Left wrist X-ray | posteroanterior | pediatric patient (male, age 10.5) | 91.0 mm image width —

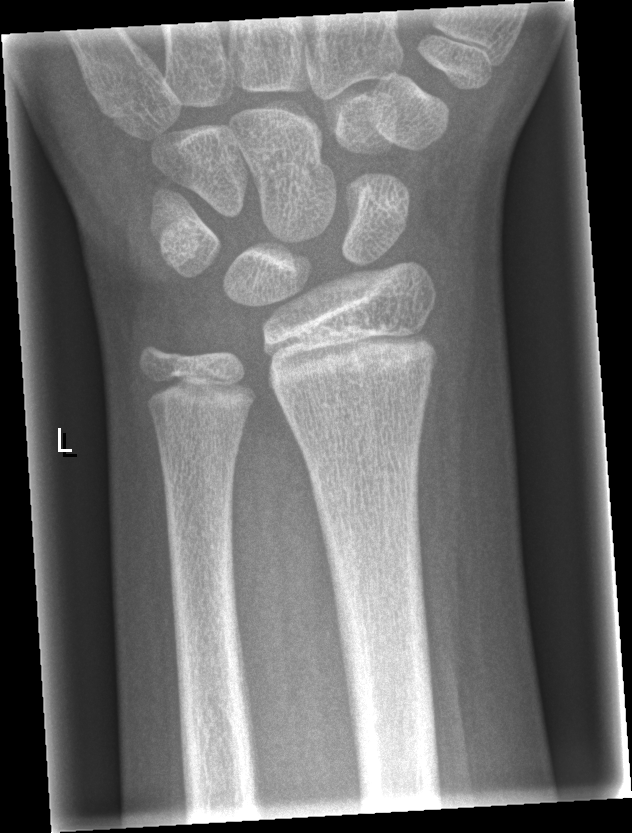
FINDINGS: No fracture bounding box.